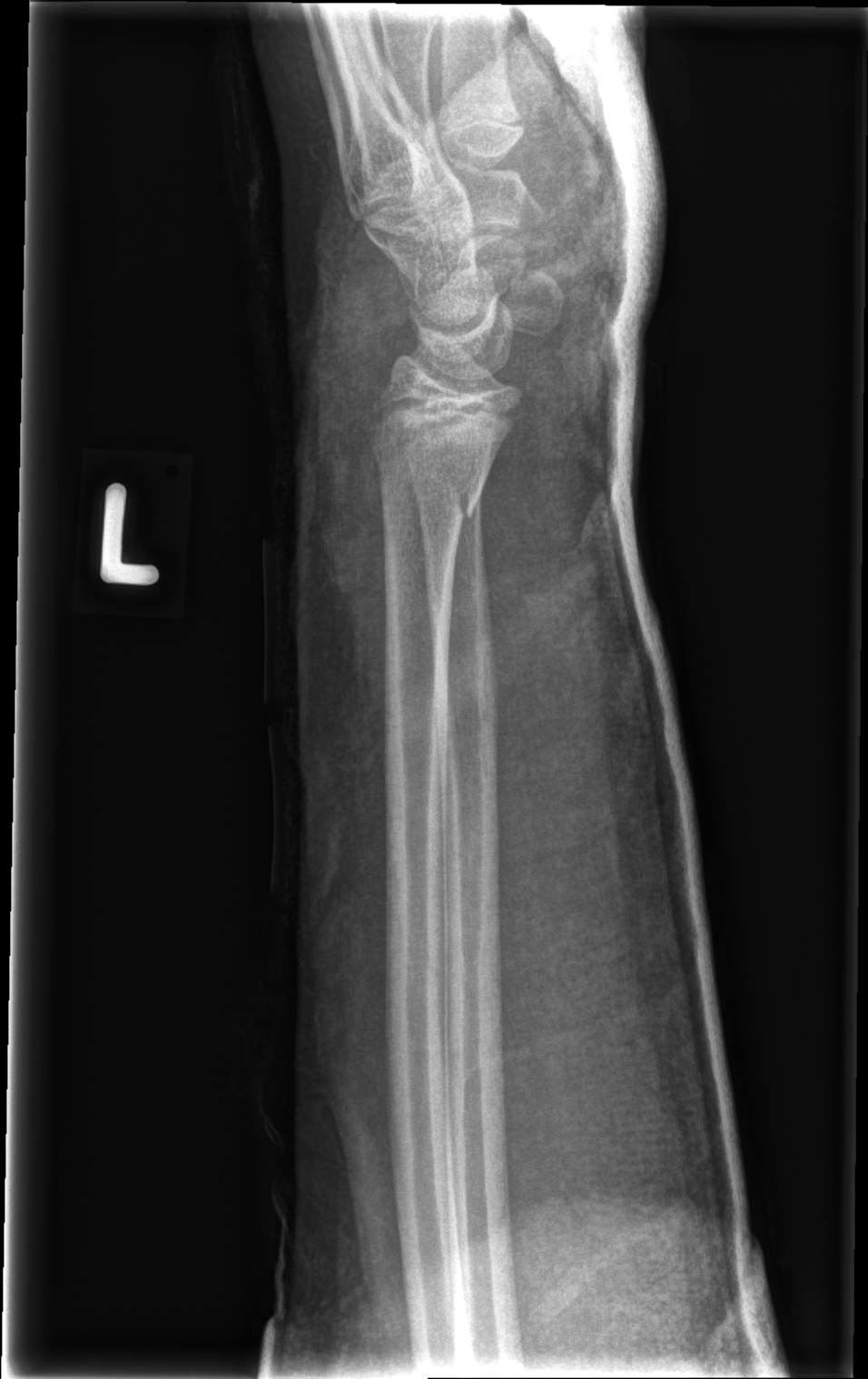

Left plain radiograph of the wrist; lat:
AO/OTA = 23r-M/3.1
Fx = bbox(367, 429, 499, 527)